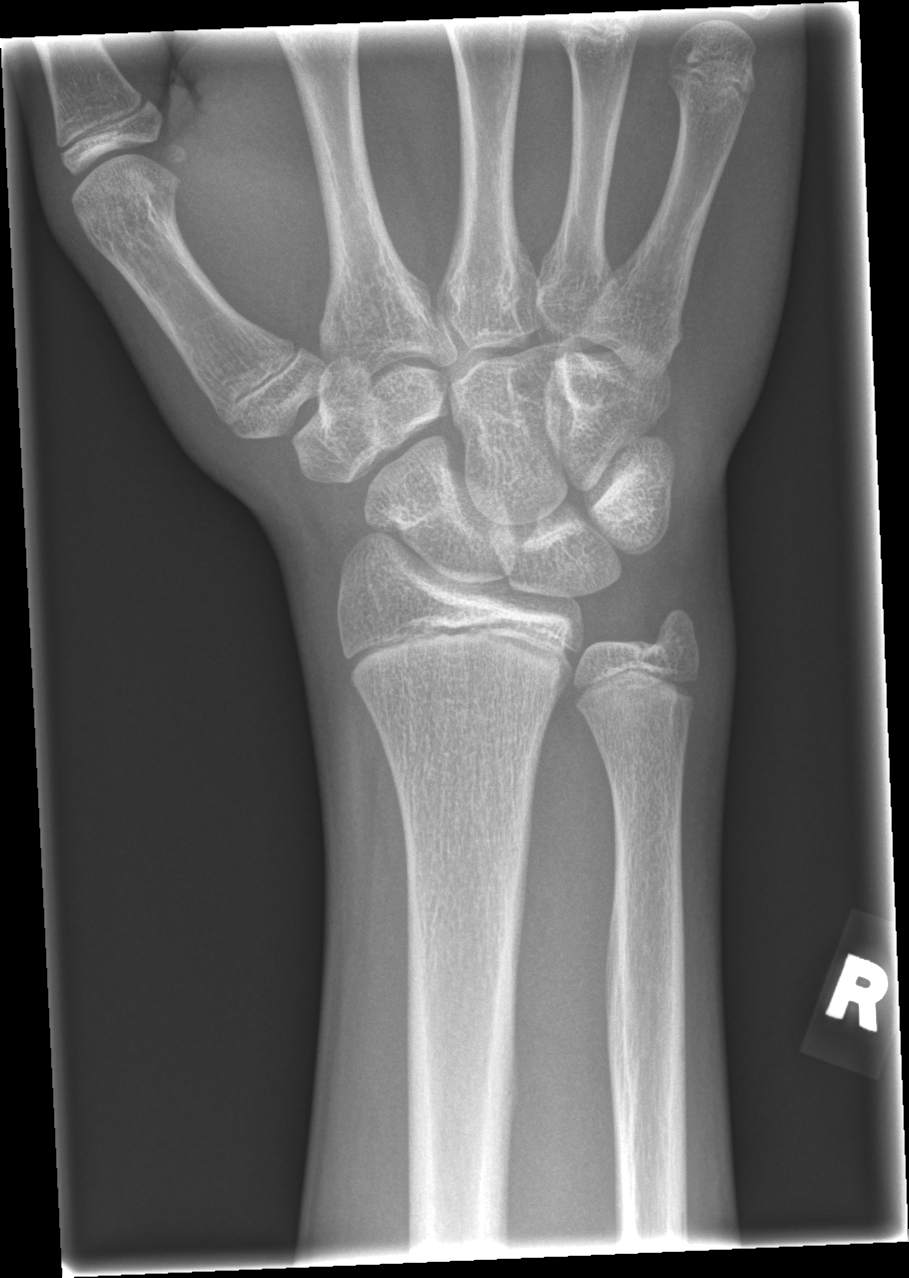 Frontal projection | right wrist plain radiograph of the wrist | index exam
Bone fracture = none labeled